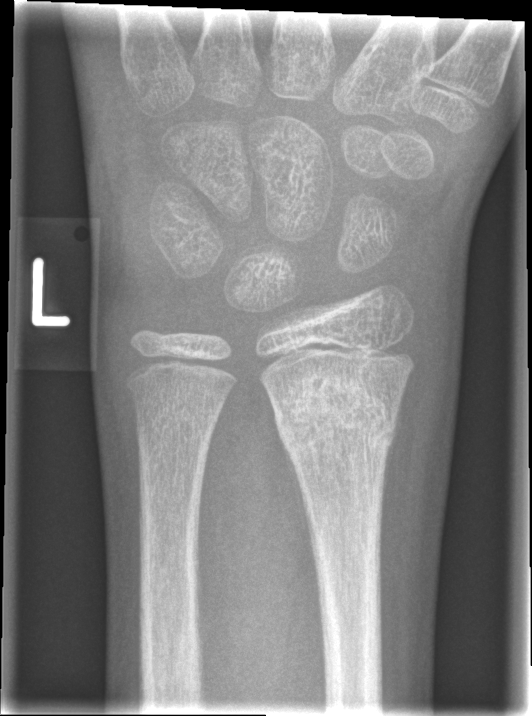
Posteroanterior, L wrist XR, subsequent exam, 532 x 716 px —
Fracture classified AO/OTA 23r-M/3.1; 23u-M/2.1. Two Fx at [x1=272, y1=382, x2=400, y2=466], [x1=120, y1=367, x2=239, y2=436]. One periosteal reaction at [x1=280, y1=429, x2=321, y2=603].